L plain radiograph of the wrist; frontal view; female, 7.6 yo; detector: Siemens
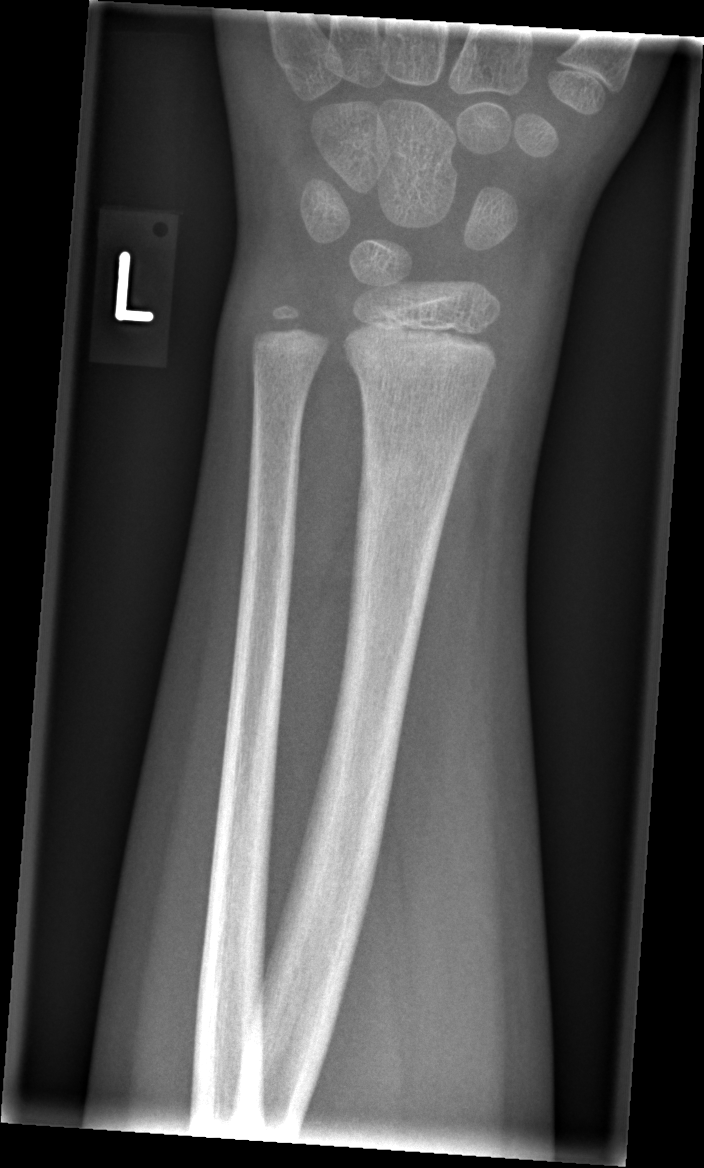
Fracture: present but not clearly seen in this view.